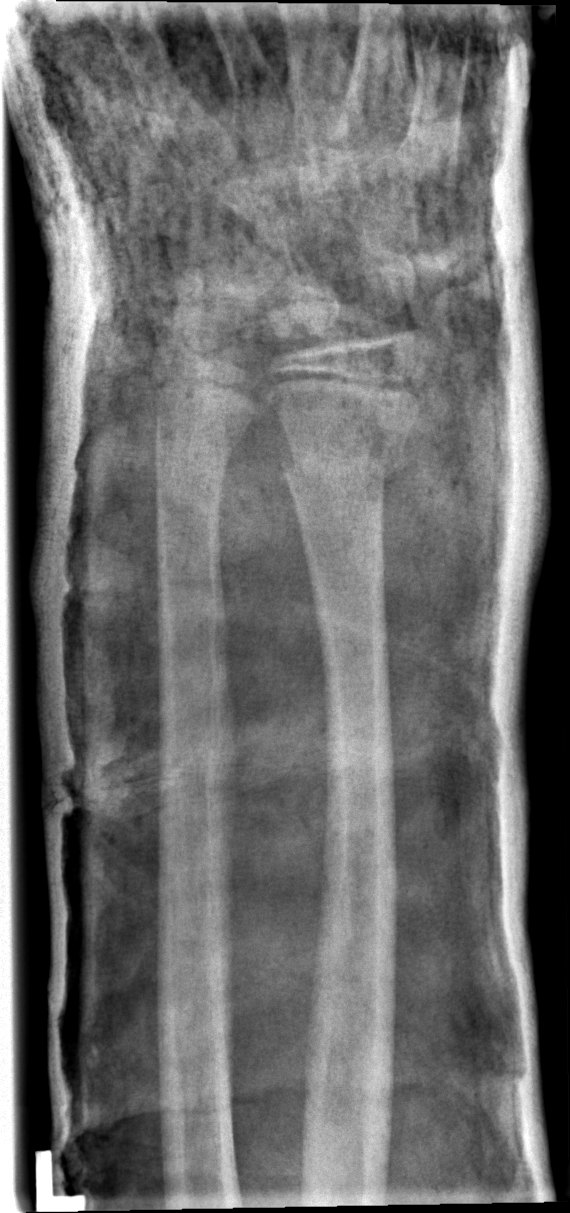

Lt plain radiograph of the wrist; frontal —
• Boxes as x1,y1,x2,y2 (top-left / bottom-right, pixel units).
• Fx — (276, 438, 407, 496), (152, 404, 247, 463).